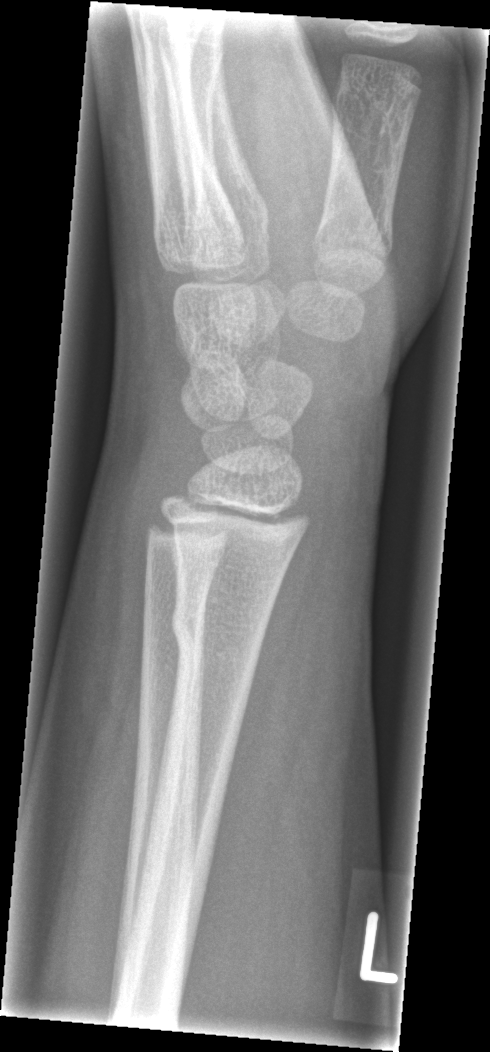
Left wrist X-ray | lat projection | presentation radiograph.
softtissue: <65,429>-<149,707>
ao: 23r-M/2.1
fracture: 1 @ <166,596>-<271,665>